Left plain radiograph of the wrist; lat —

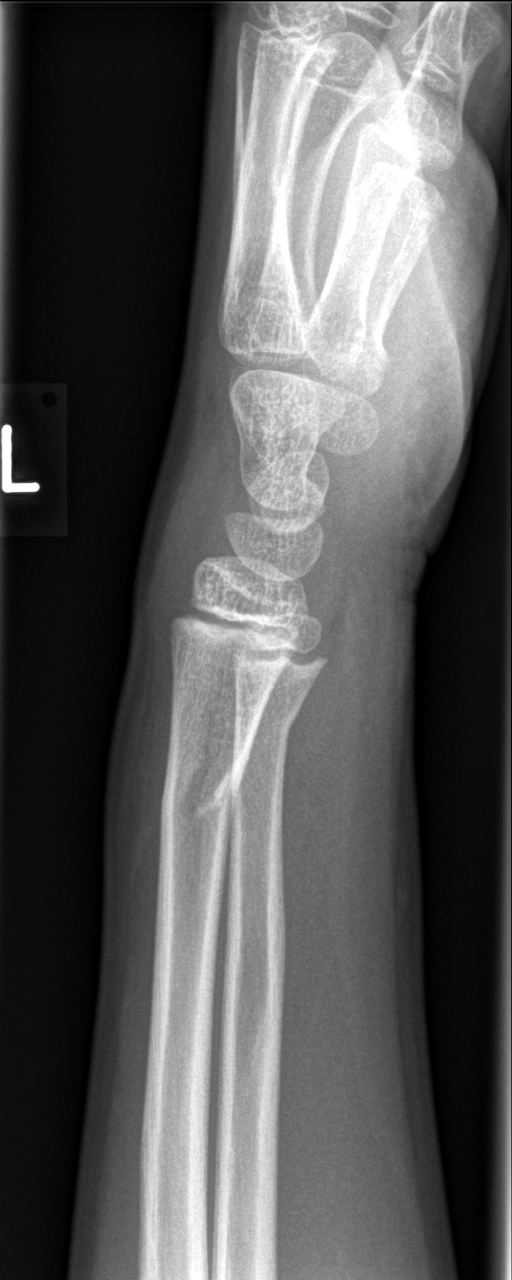 Findings: AO/OTA classification: 23r-M/3.1; 23u-M/2.1. Fx — (155, 747, 249, 839); (233, 688, 309, 738). Positive pronator fat-pad sign — (277, 617, 358, 1063).